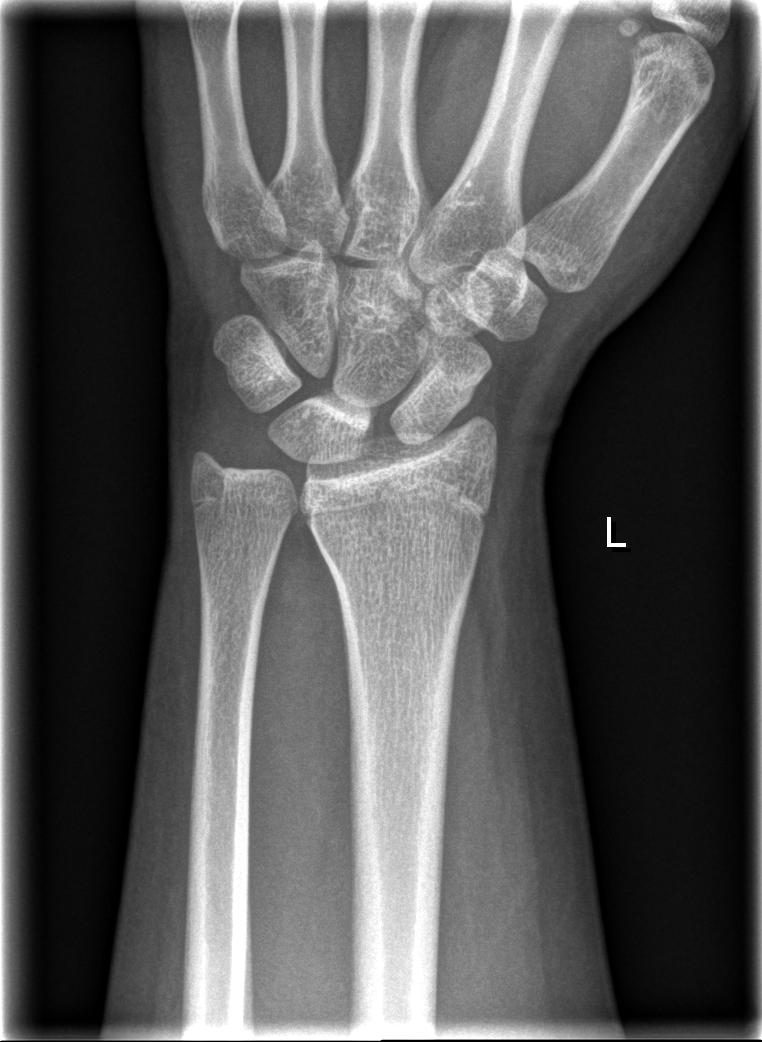 PA/AP projection, L pediatric wrist radiograph —
fracture: none labeled